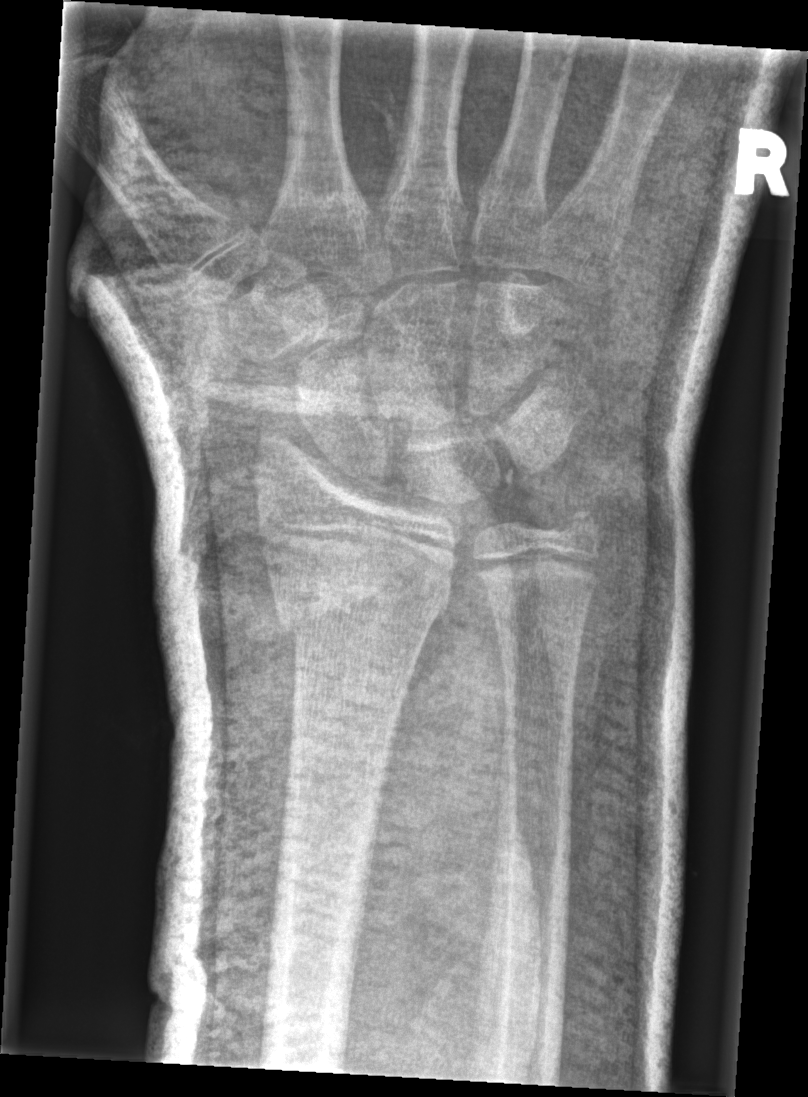
Right wrist XR · frontal view · pediatric patient (male, age 13.9):
Coordinates are [x1, y1, x2, y2] in image pixels.
AO/OTA classification: 23r-M/3.1; 23u-E/7.
Two fractures at 265,549,450,653 | 545,497,608,557.